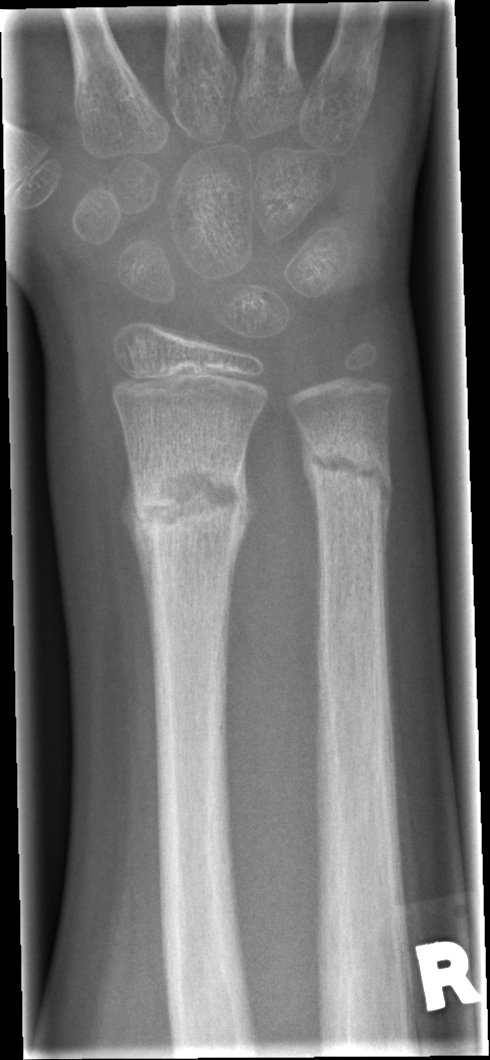 PA view; right wrist pediatric wrist radiograph; age 7.8 y, male; follow-up; detector: Siemens
{
  "_coords": "bounding boxes in image-pixel xyxy",
  "osteopenia": "present",
  "fracture": "2 @ (left=124, top=447, right=251, bottom=564) (left=303, top=430, right=395, bottom=518)",
  "ao": "23-M/3.1",
  "periostealreaction": "(left=121, top=481, right=154, bottom=655) (left=228, top=463, right=253, bottom=630) (left=379, top=465, right=392, bottom=584)"
}